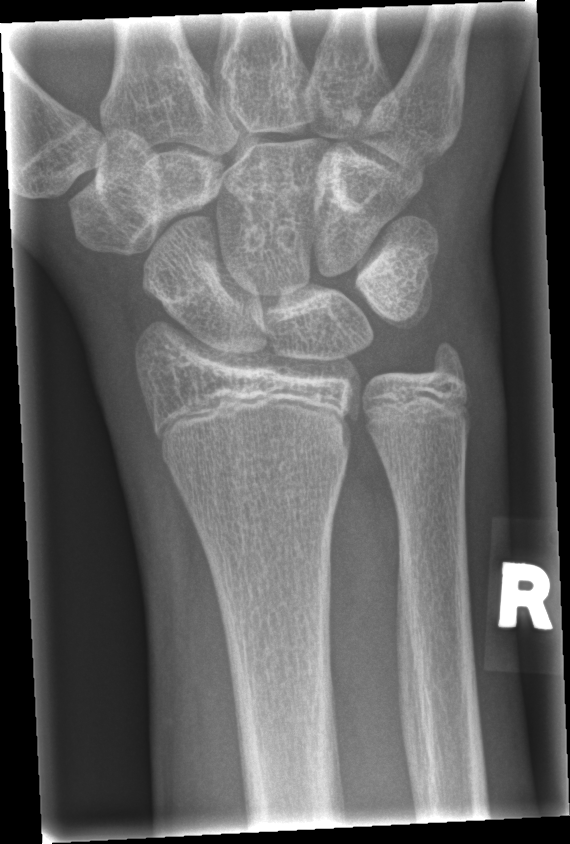
Right wrist radiograph · PA · acquired on Siemens
fracture: none labeled